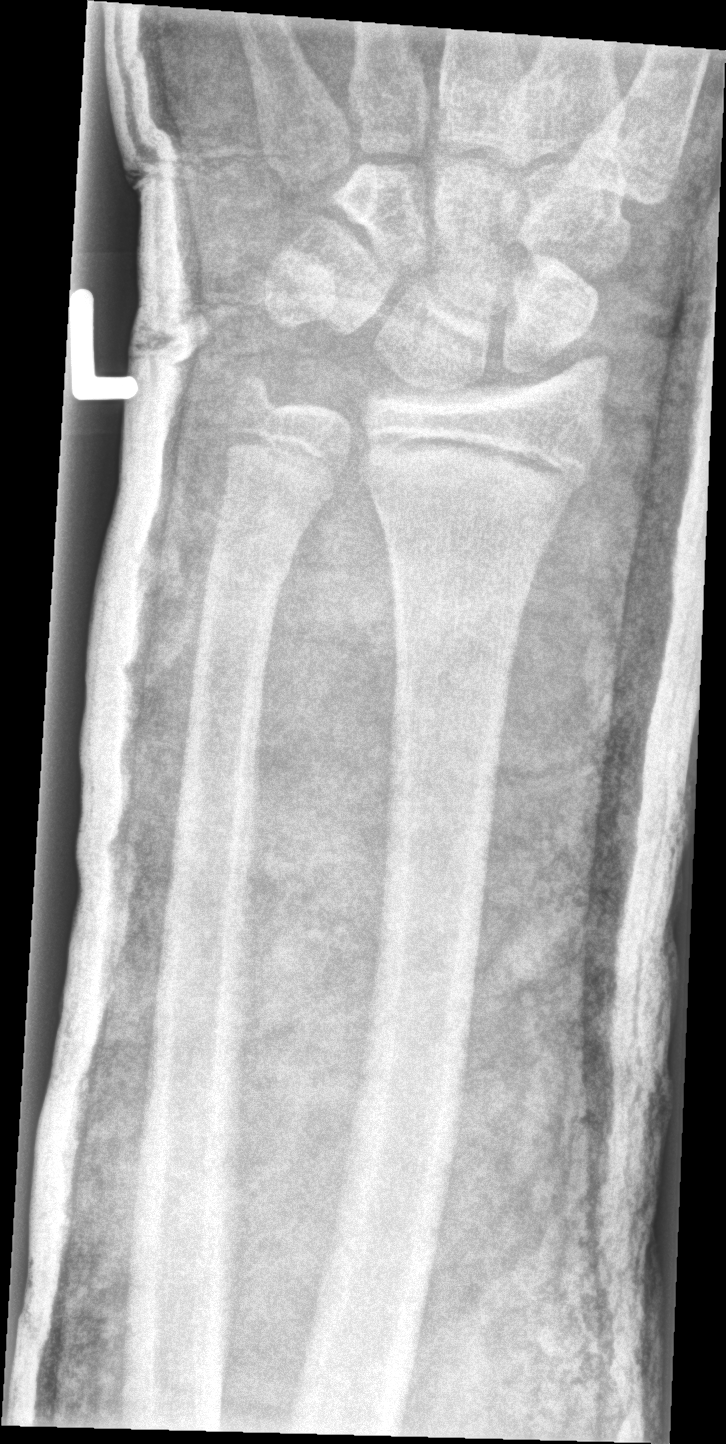 Left wrist plain radiograph of the wrist; PA projection; 13.6-year-old male; cast in situ; detector: Siemens; 104.5 mm image width; image size 726x1444.
bone fracture = 2 @ [x1=363, y1=429, x2=596, y2=505], [x1=204, y1=539, x2=301, y2=596]
AO/OTA = 23r-E/2.1; 23u-M/2.1